Lt wrist X-ray; lat view; pediatric patient (female, age 8.9).
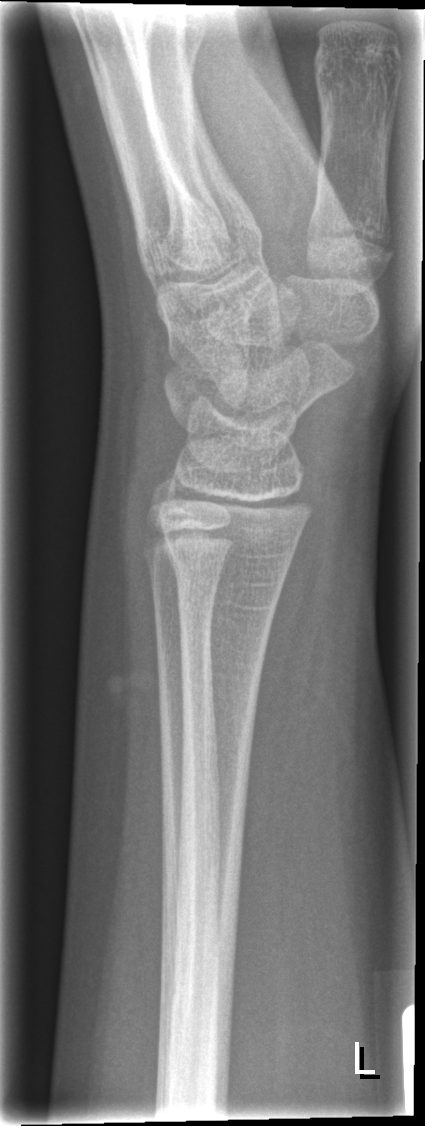

Fracture identified at (158, 527, 292, 600).